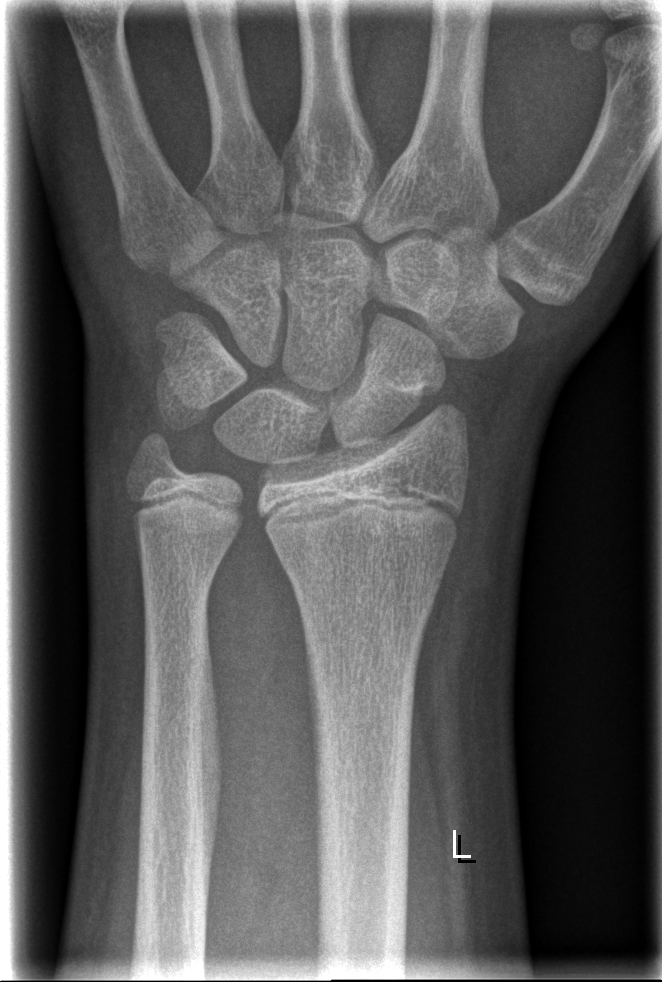
Left plain radiograph of the wrist | PA projection | pediatric patient (boy, age 13.1) | acquired on Siemens
* No fracture labeled.